Frontal; right wrist radiograph; 15.2-year-old boy; cast in situ; image 78.9 mm wide; 548 by 988 pixels 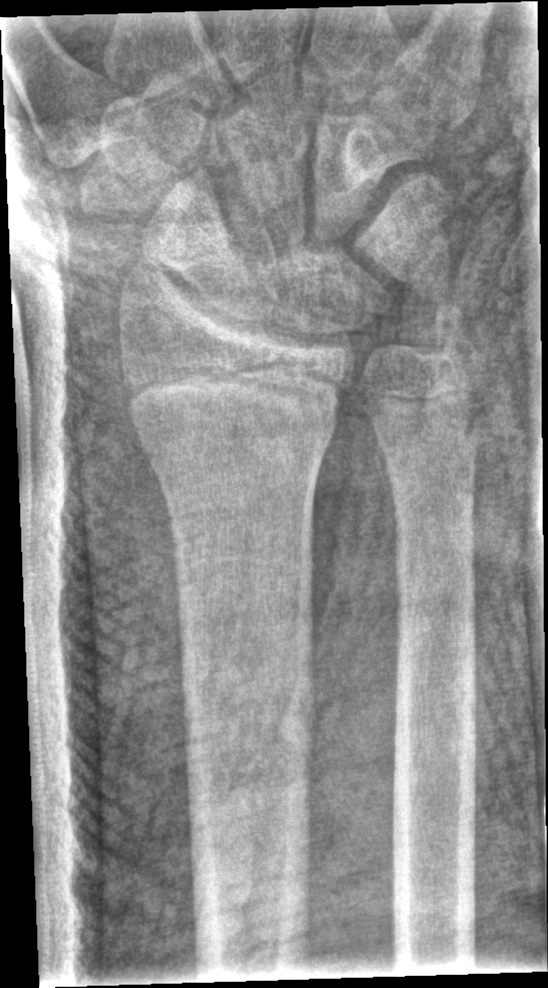
Fx = 2 @ [134, 358, 353, 475]; [421, 302, 483, 368]